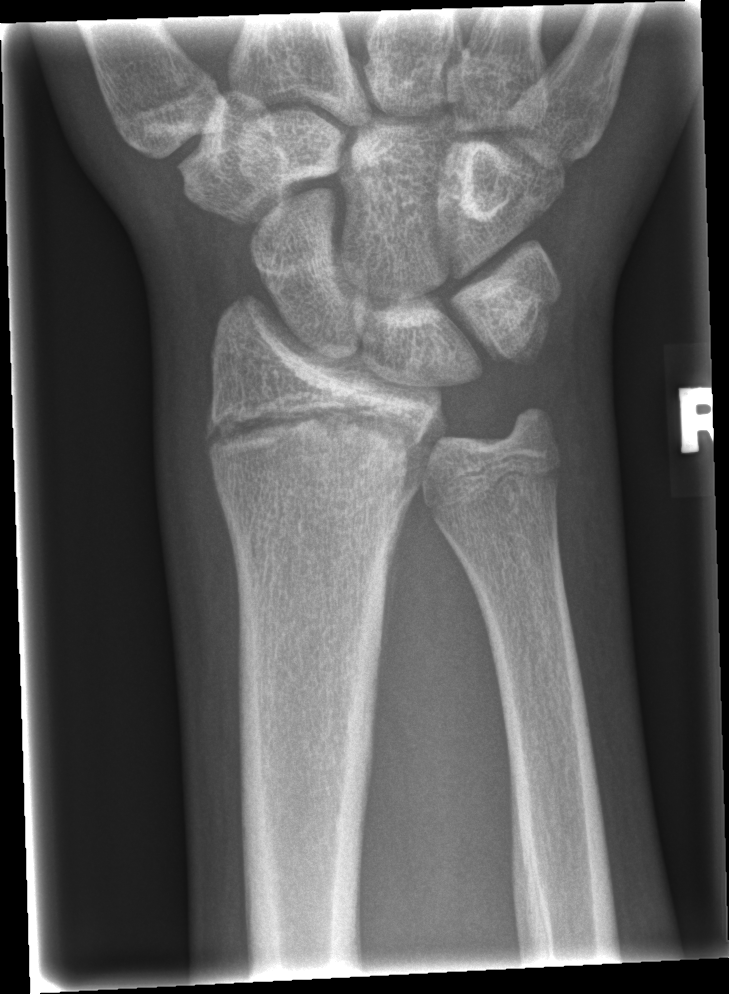 Frontal projection · right wrist plain film · subsequent exam · image 105.0 mm wide · 729 by 994 pixels
Findings: Fracture classified AO/OTA 23r-M/2.1. Osseous anomaly: 382,354,574,571. Fx — 198,392,451,502. One periosteal new bone at 380,528,399,649. Osteopenia.